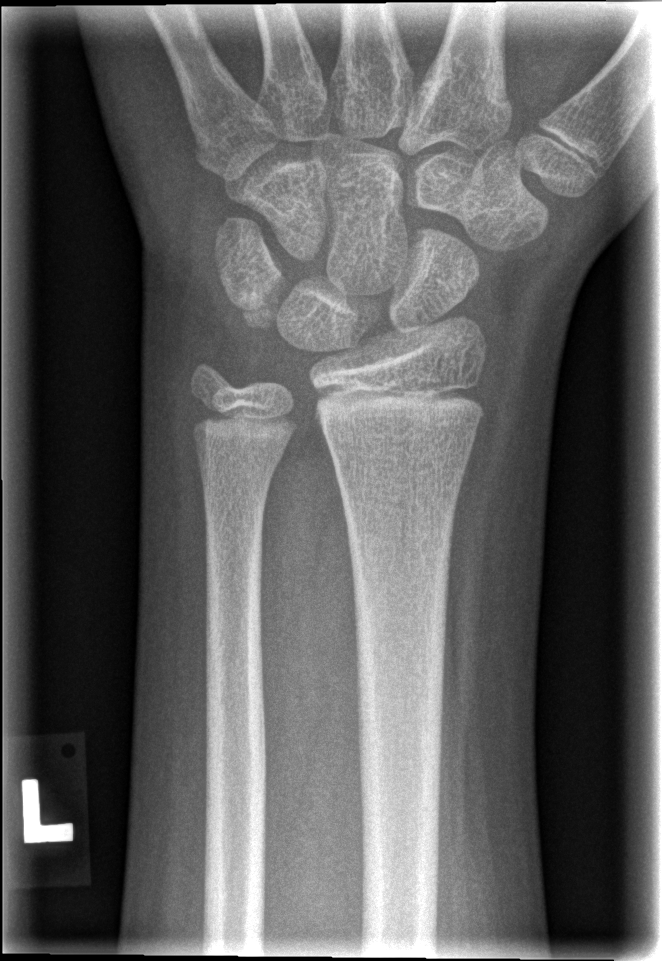

Lt plain radiograph of the wrist · PA projection · pediatric patient (male, age 11.4) · index exam · 662 by 961 pixels:
* Fx: none.